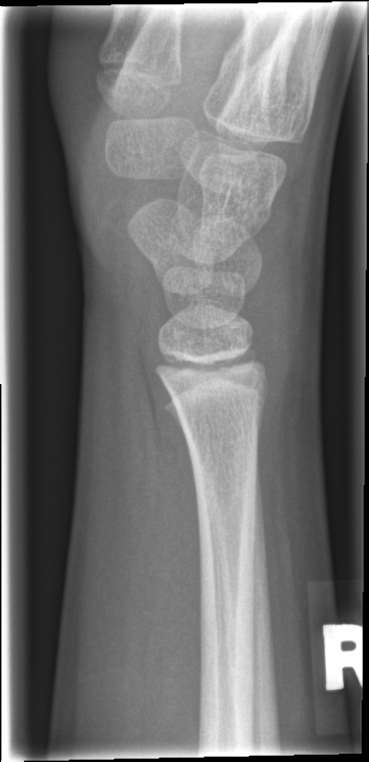 Right wrist plain film | lat | 7.6y F | initial study
{
  "fracture": "none labeled"
}